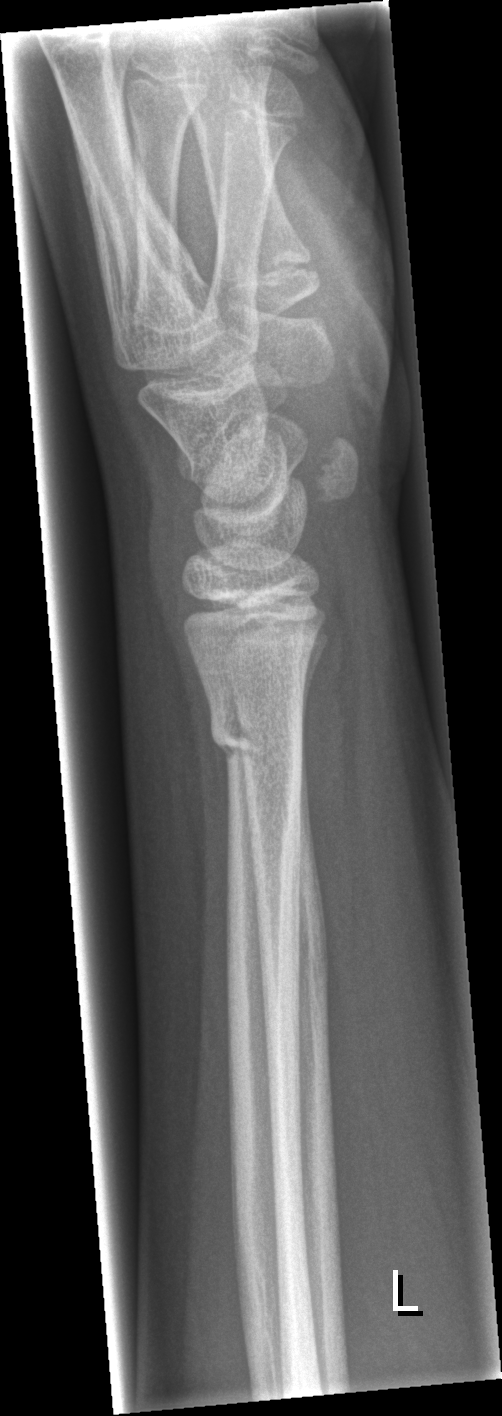

Left wrist radiograph · lat · male, 10.4 yo · 502x1416.
Findings: Fracture: [207, 704, 307, 772]. Fracture classified AO/OTA 23r-M/2.1; 23u-E/7.